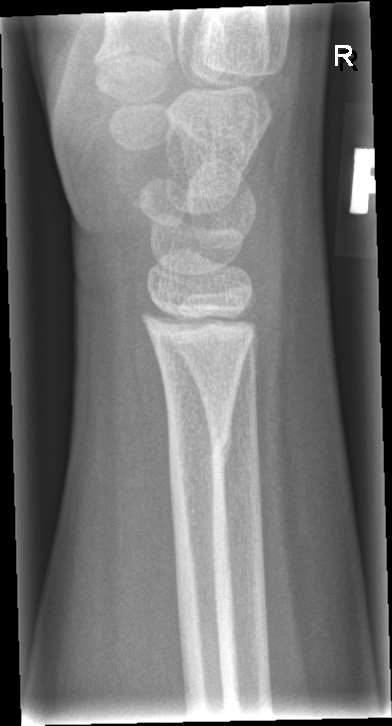

Lat, right wrist XR.
Findings: (bounding boxes in image-pixel xyxy) AO/OTA classification: 23r-M/2.1. One fracture at [164, 424, 238, 477].